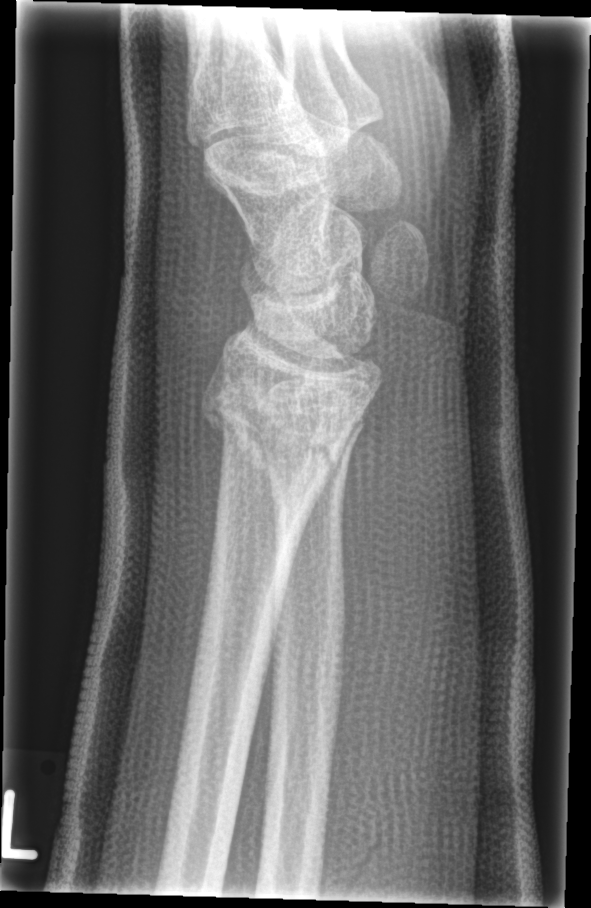
Lateral projection; left wrist XR; girl, 17.3 yo
FINDINGS — (pixel coordinates, top-left origin, xyxy) Fracture: 194,372,361,484. AO/OTA classification: 23r-M/3.1.